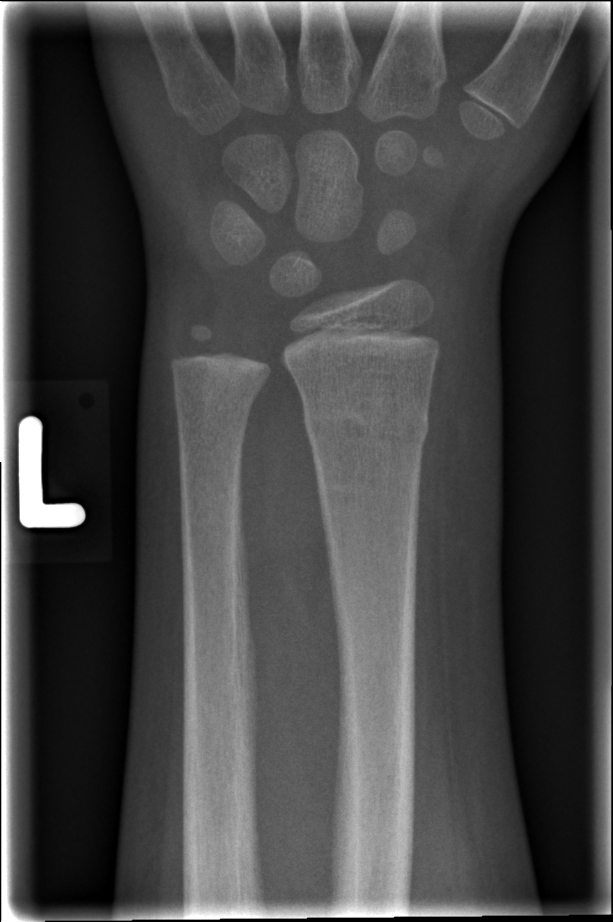 PA/AP; Lt wrist plain film.
AO/OTA classification: 23r-M/2.1. Fracture — [300, 391, 432, 460].